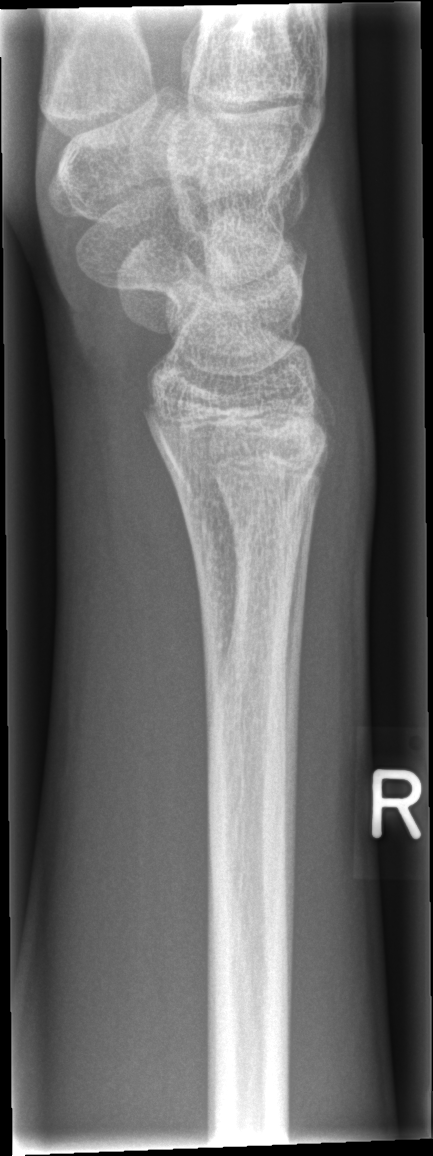
Lat | right wrist plain radiograph of the wrist | 15.5-year-old boy.
Q: Is there a fracture?
A: One Fx at <168,443>-<332,552>
Q: Is the pronator sign positive?
A: Pronator quadratus fat-pad sign: <106,394>-<215,771>
Q: What is the AO/OTA classification?
A: Fracture classified AO/OTA 23r-M/2.1